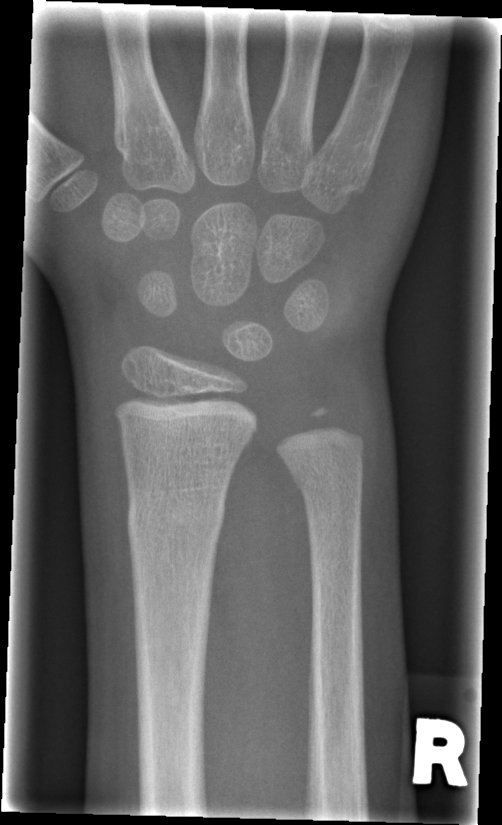
Posteroanterior projection | right wrist X-ray | 5.5y F.
• AO/OTA classification: 23-M/2.1.
• Fx: <125,490>-<228,545> <288,458>-<366,502>.